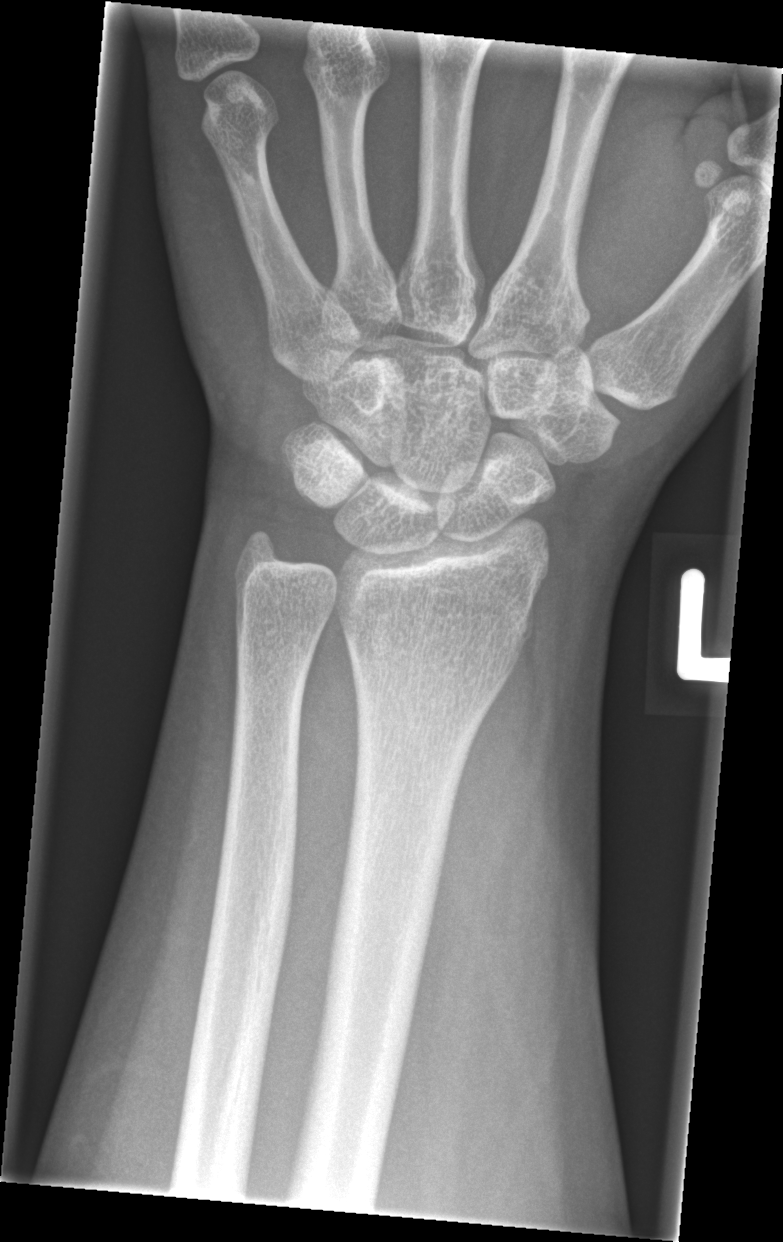
Lt plain radiograph of the wrist, posteroanterior view, 112.8 mm image width.
No fracture labeled.